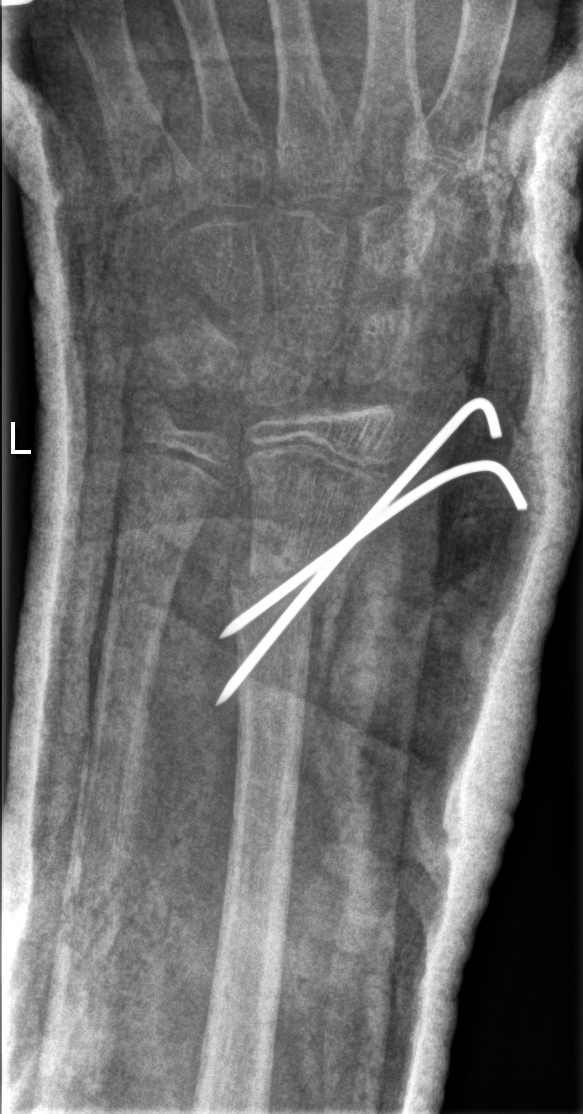

Left wrist XR · AP view · boy, 12.8 yo · subsequent exam · in cast
Bone fracture identified at bbox(226, 554, 352, 636). AO code 23r-M/3.1; 23u-M/2.1. Hardware — bbox(217, 400, 529, 710).